AP view; L pediatric wrist radiograph; Siemens.

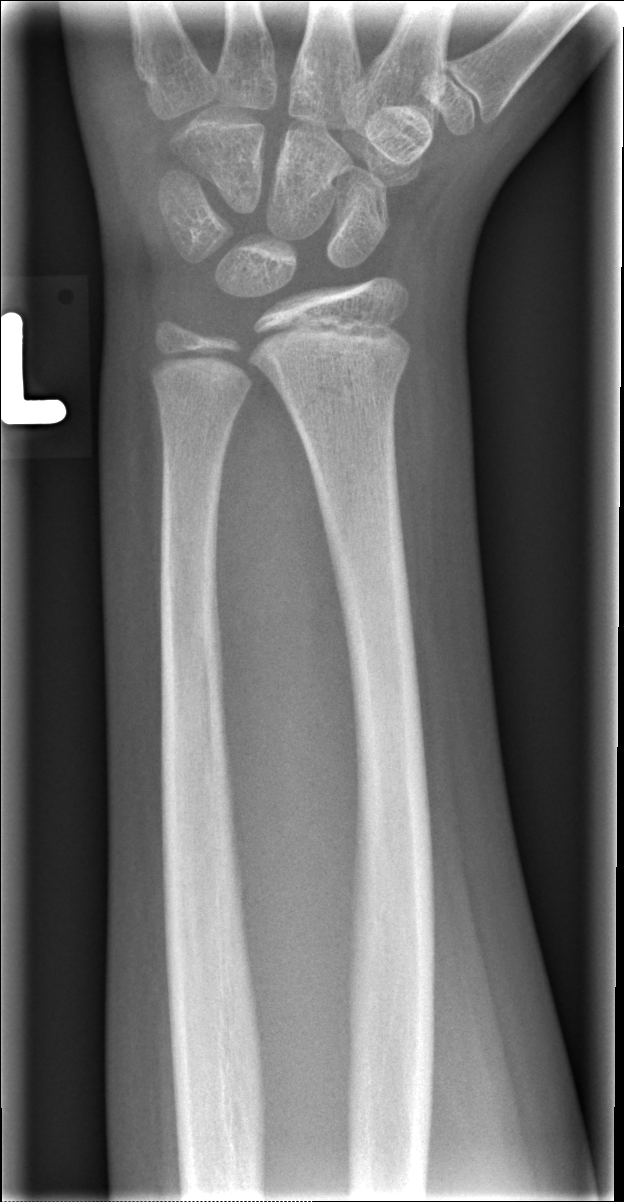 Bounding boxes in image-pixel xyxy. Fx — [x1=283, y1=353, x2=411, y2=432].